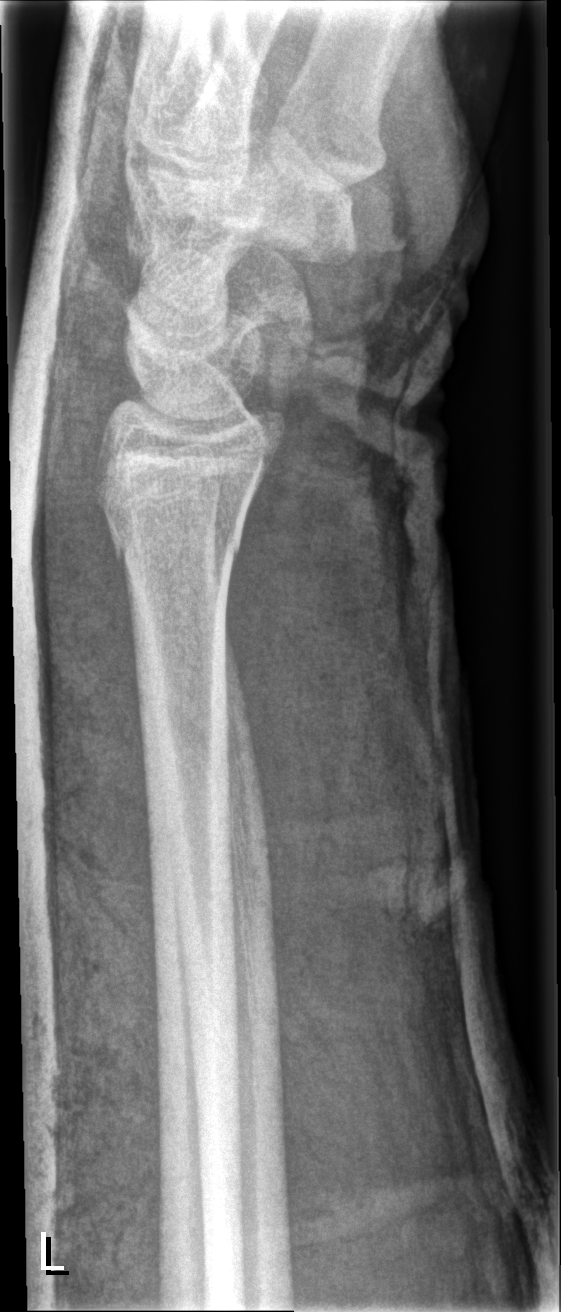
L pediatric wrist radiograph | lateral view | 15.5y M | 80.8 mm image width | image size 561x1312:
• Fracture: [105, 504, 249, 578].